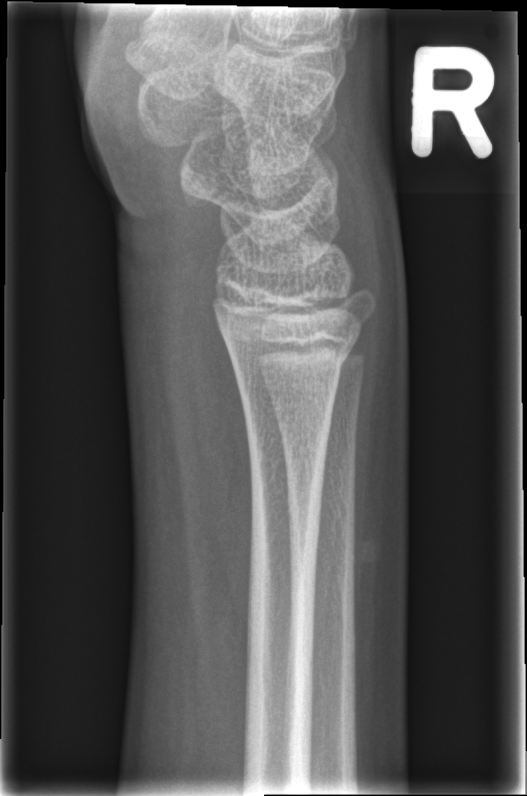 Lateral view | right wrist XR.
fracture: 1 @ 223 328 360 390
positive pronator fat-pad sign: 180 272 258 638